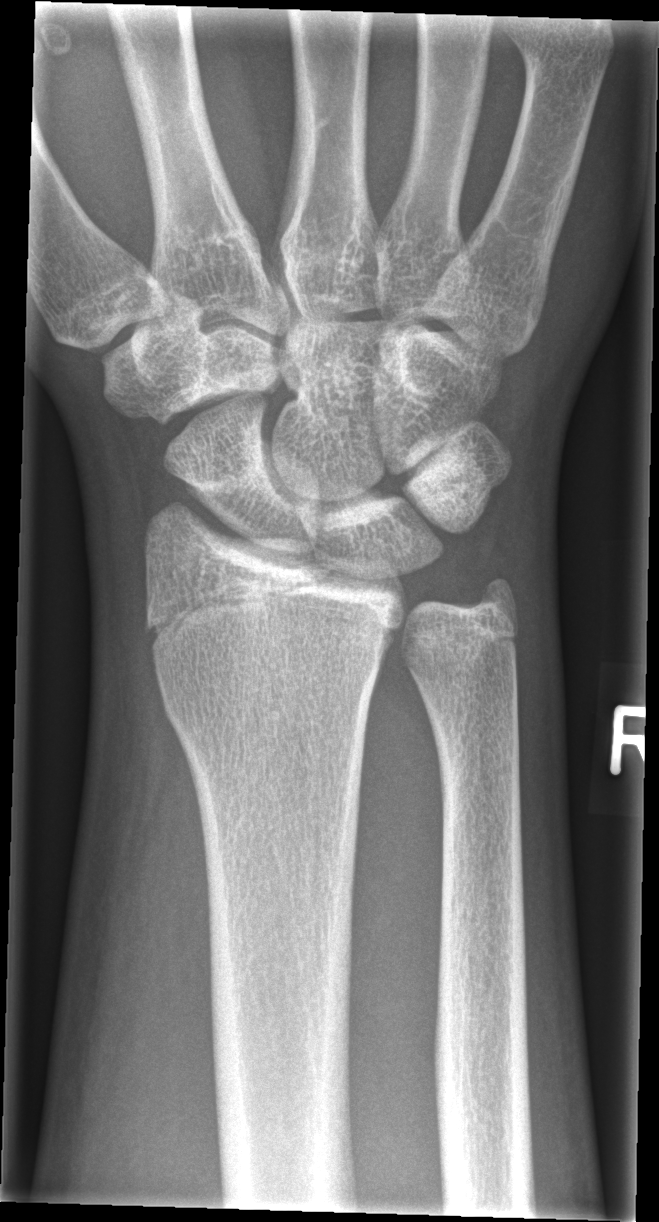

Right wrist XR, PA/AP, pediatric patient (male, age 17.1), Siemens, 659 x 1222 px
* Fracture present, but no bounding box because it is not clearly seen in this view.